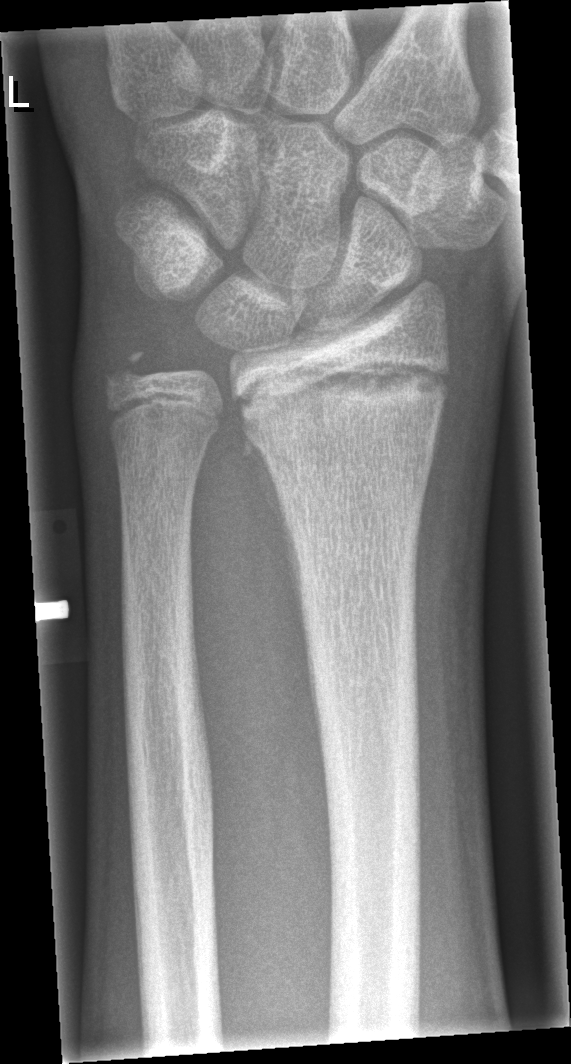

Lt wrist plain film · PA view · boy, 13.5 yo · acquired on Siemens —
Fx: [234, 355, 452, 473], [98, 339, 157, 394]
AO/OTA: 23r-E/2.1; 23u-E/7
periosteal new bone: 1 @ [243, 426, 304, 624]
osteopenia: present